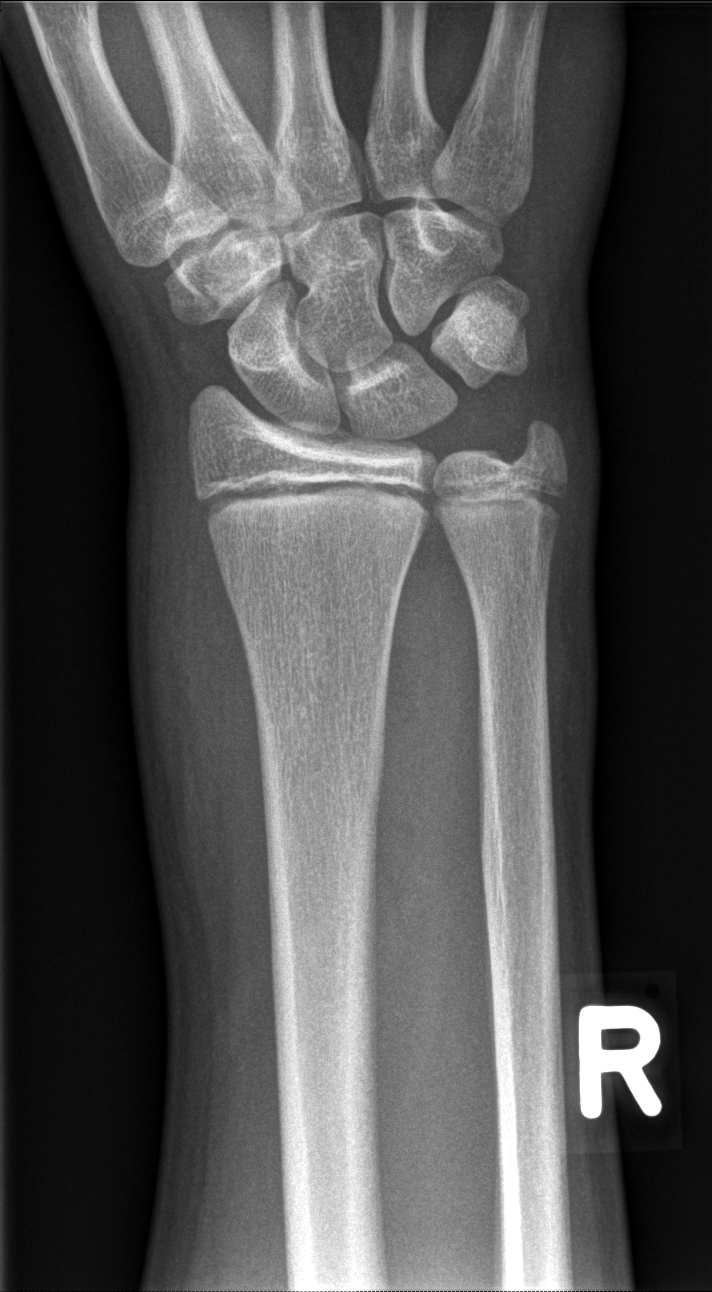

Posteroanterior; Rt plain radiograph of the wrist; 13.2y M; presentation radiograph; diagnosis uncertain; 712 x 1292 px:
{"fracture": "present but not clearly seen in this view", "softtissue": "1 @ [x1=121, y1=431, x2=299, y2=1044]"}